Lat projection | right wrist plain film | index exam | image size 500x1084.
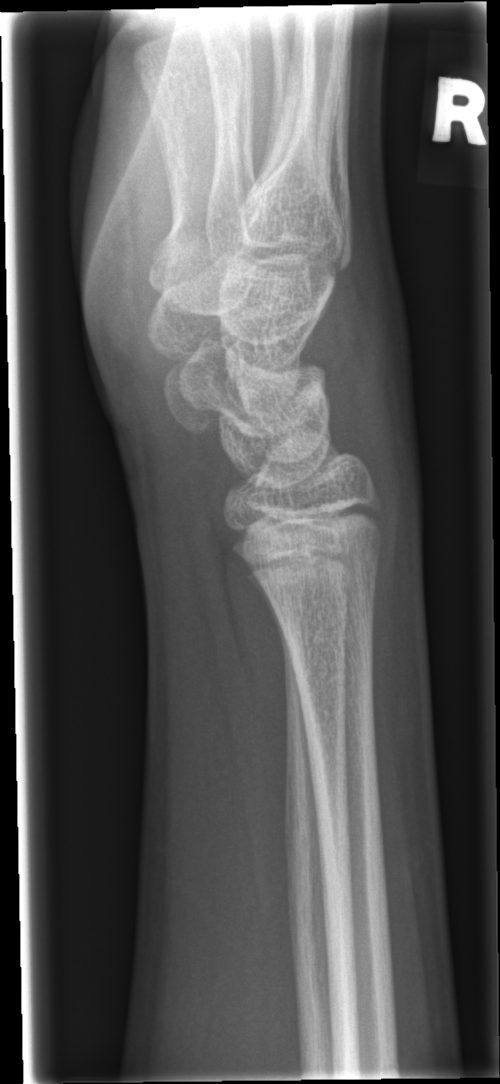
Q: Locate any fractures.
A: No fracture bounding box